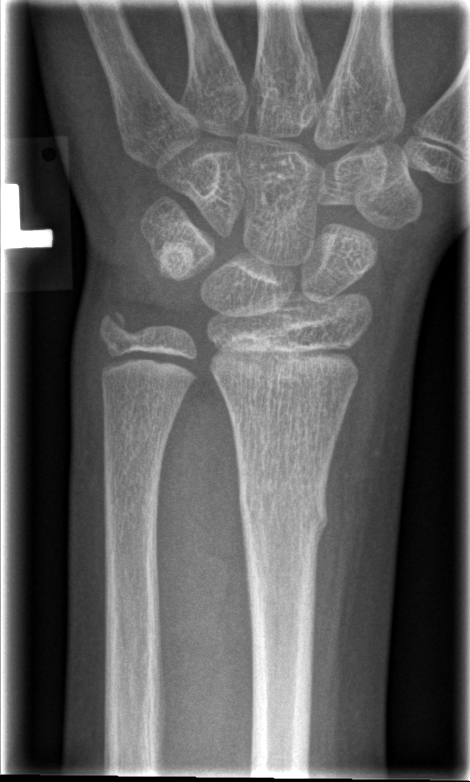

AP view | left wrist X-ray | age 9.9 y, female | image size 470x782
Fracture identified at [x1=235, y1=471, x2=333, y2=554] [x1=97, y1=303, x2=140, y2=349].